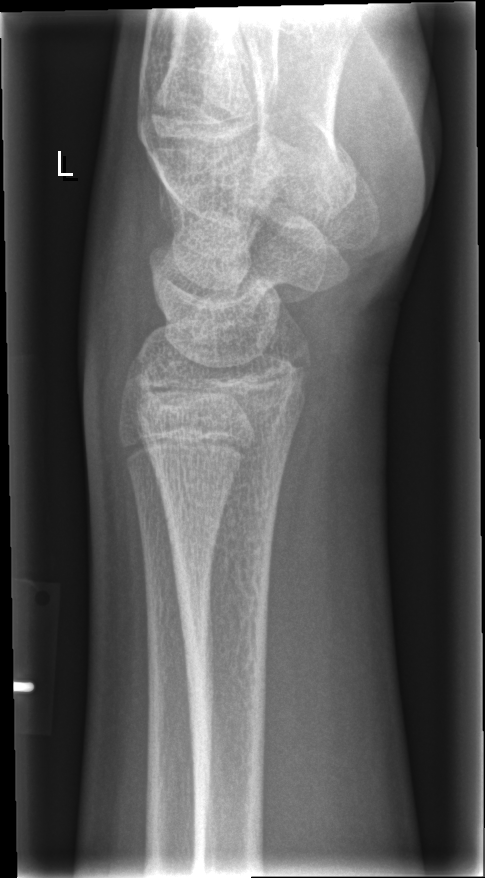 Lat view, L wrist radiograph, 14.2-year-old male, acquired on Siemens —
* No fracture annotation.